Left wrist XR, lat projection, detector: Siemens. 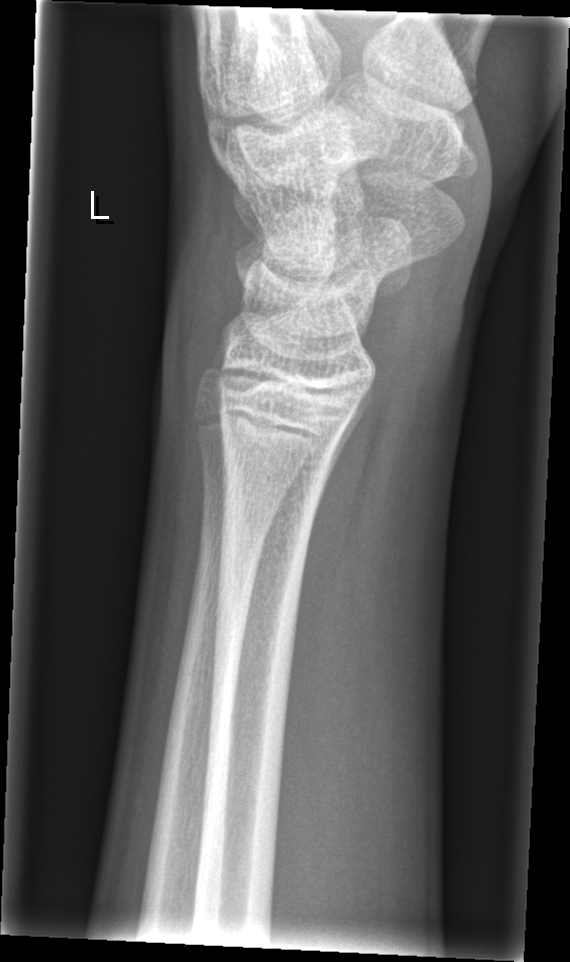

Fx = none labeled